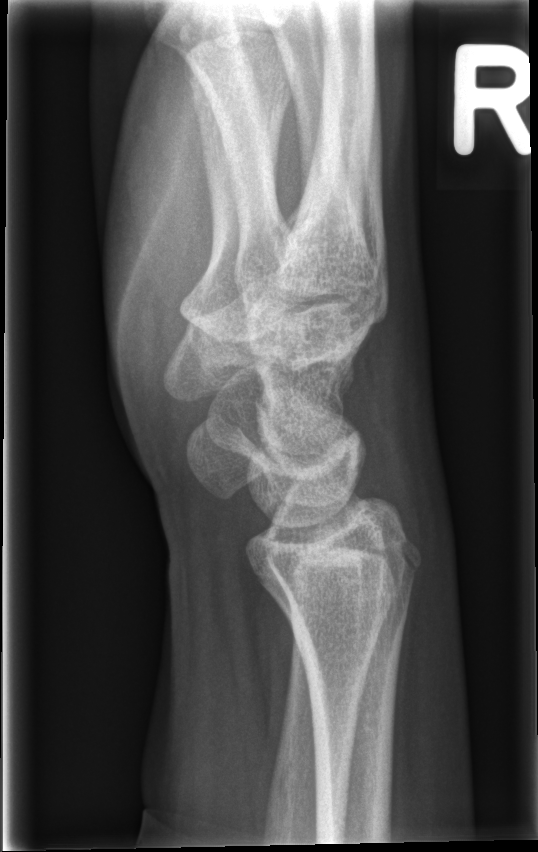

Lateral, Rt wrist radiograph, 17-year-old female, 77.5 mm image width.
{"fracture": "none labeled"}